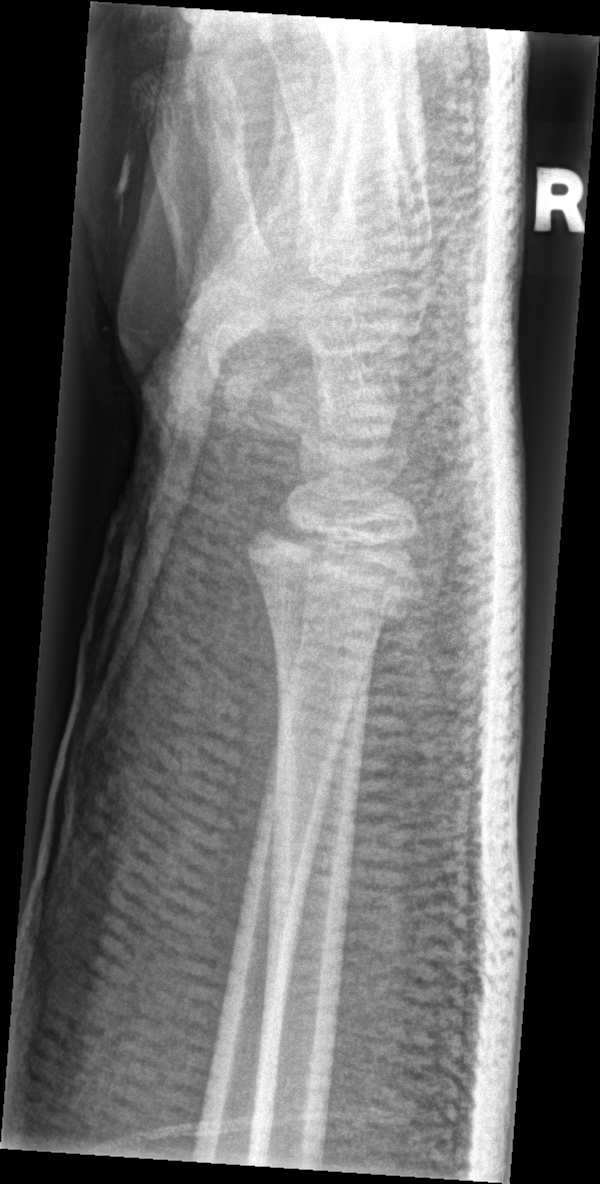 Lateral | right wrist radiograph | 11.6-year-old male | imaged through cast | acquired on Siemens
AO code 23r-E/2.1; 23u-E/7.
Bone fracture: (244, 529, 424, 631).